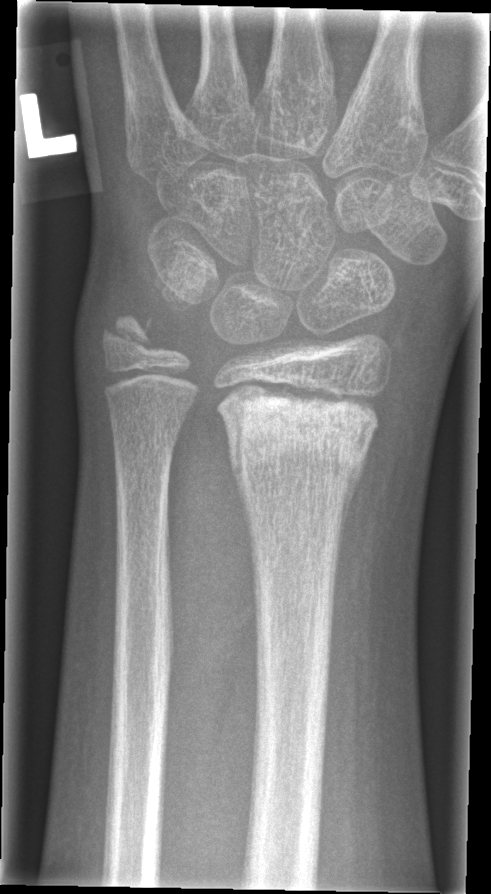

L wrist radiograph | PA projection | 9.8-year-old girl —
Q: Is there periosteal reaction?
A: Periosteal thickening: <339,455>-<367,545>
Q: Is there osteopenia?
A: Reduced bone mineral density
Q: Fracture present?
A: Two Fx at <214,393>-<381,494>, <99,312>-<155,359>
Q: What is the AO/OTA classification?
A: AO code 23r-E/2.1; 23u-E/7